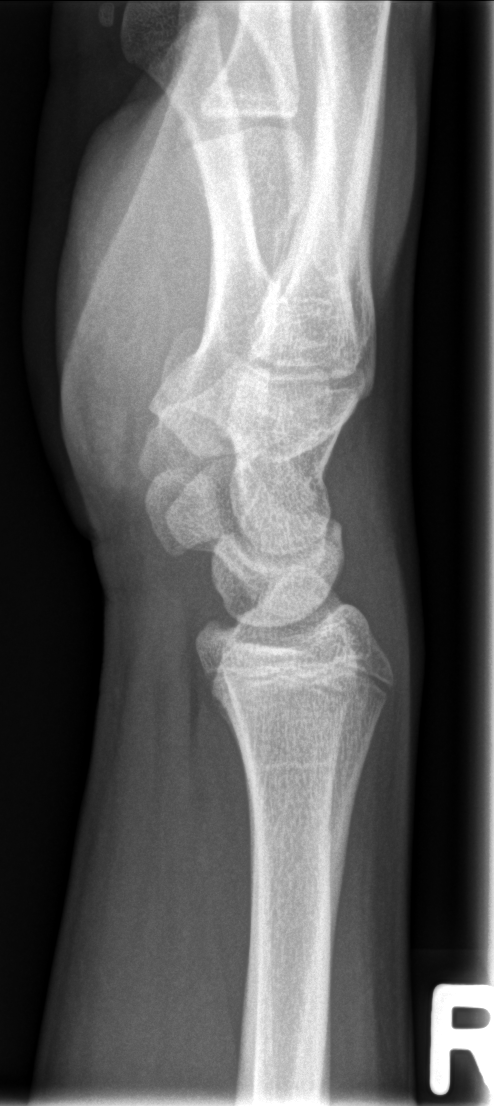 Right wrist pediatric wrist radiograph, lateral projection, pediatric patient (boy, age 13.9), detector: Siemens.
Fracture: none labeled.